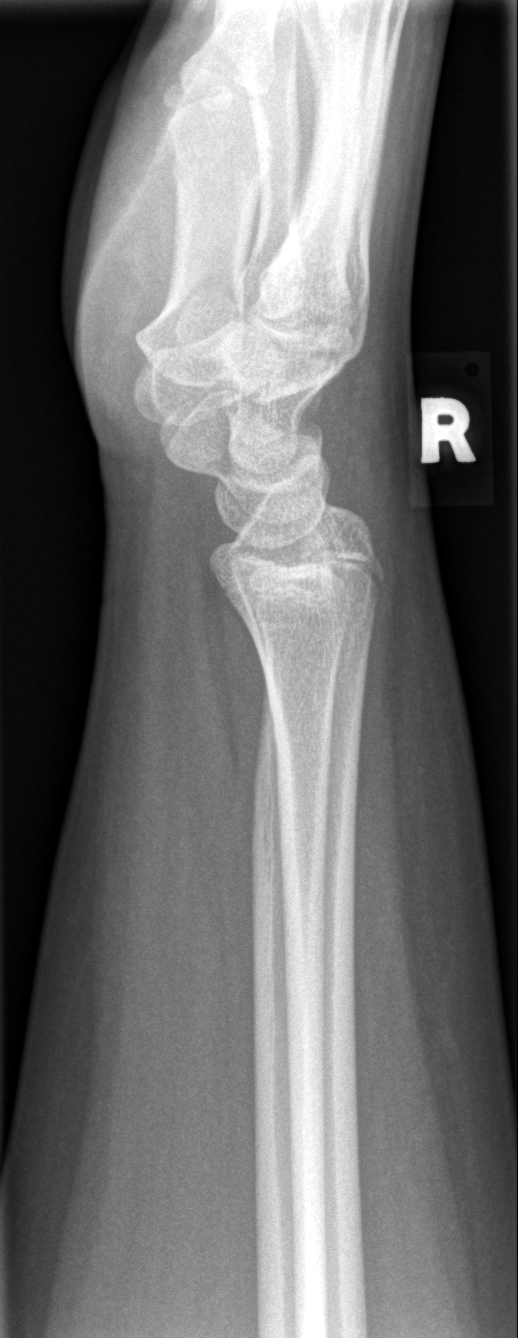
Lat projection · right wrist radiograph · pediatric patient (female, age 13.9) · 518x1338:
Fx = none labeled